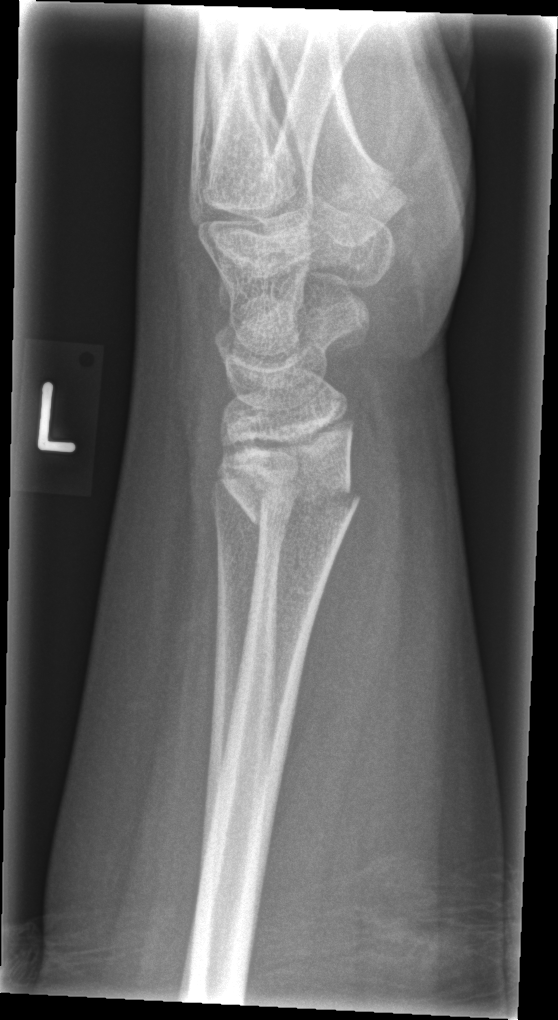
Lateral · Lt pediatric wrist radiograph
{
  "fracture": "1 @ (214, 437, 364, 541)"
}